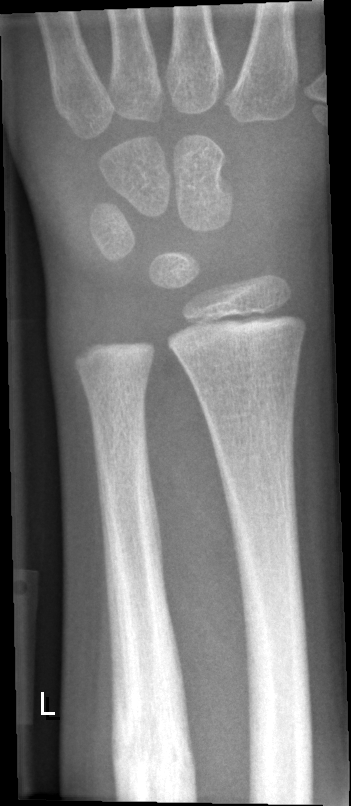
Posteroanterior view · left wrist X-ray · 5.2y M · subsequent exam
One Fx at <109,671>-<200,803>.